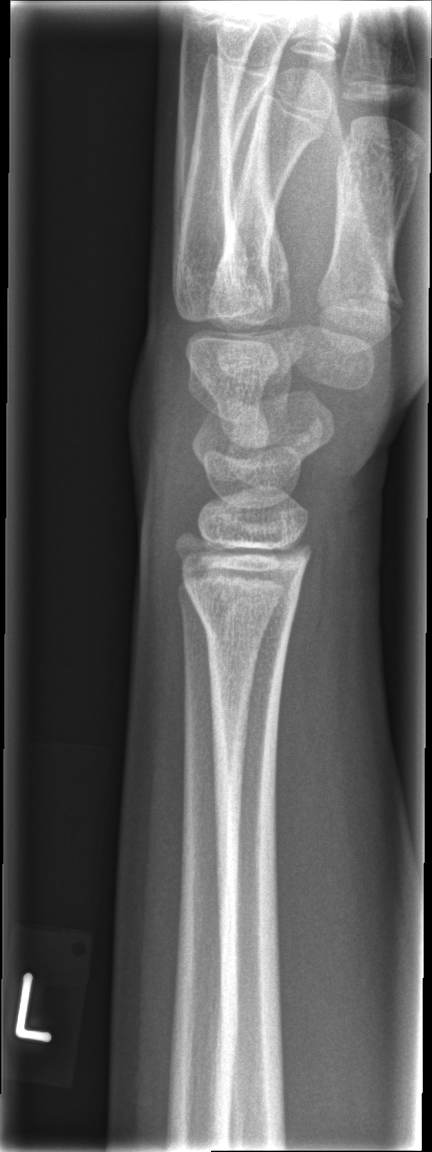 Lateral · Lt wrist radiograph · age 9.3 y, female · acquired on Siemens:
Fracture — 186,589,303,652.
Fracture classified AO/OTA 23r-M/2.1.